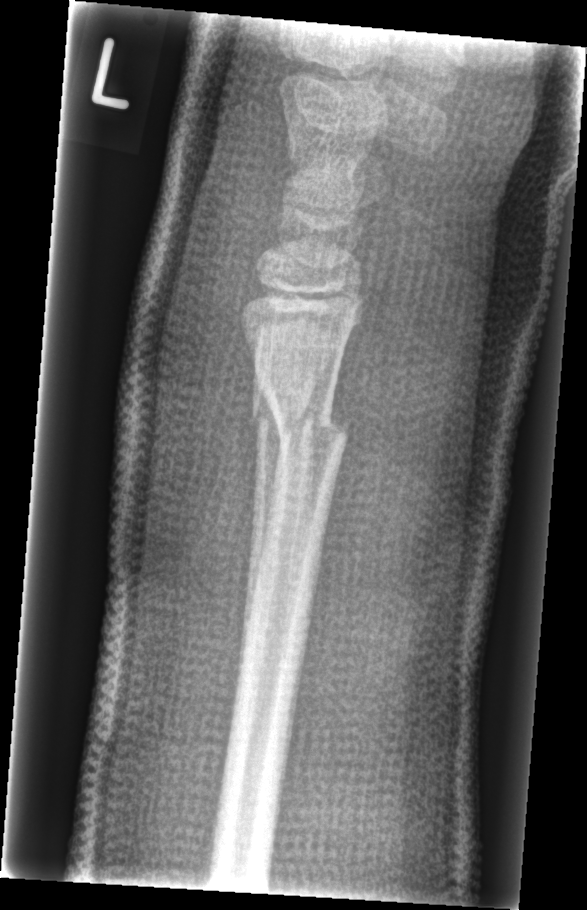 Left wrist radiograph, lateral view, pediatric patient (female, age 8.6) —
Coordinates are [x1, y1, x2, y2] in image pixels. AO code 23-M/3.1. Fx identified at <248,377>-<356,456>.